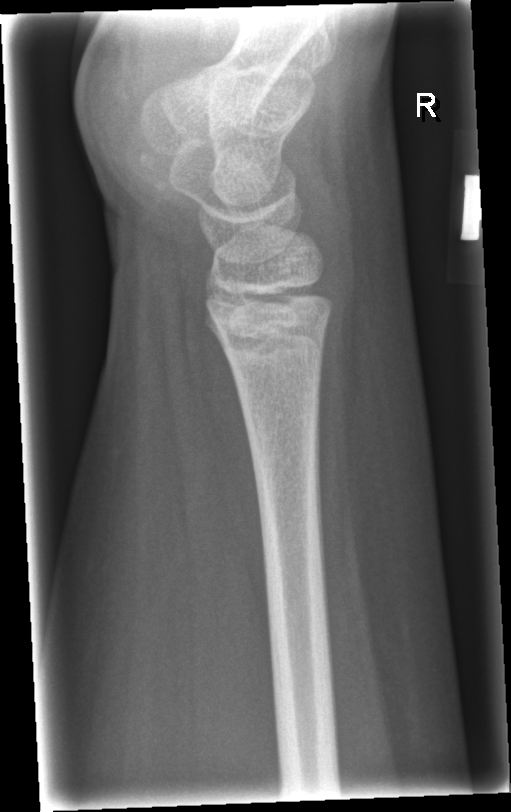 R wrist radiograph, lat projection, 11y M, acquired on Siemens, image 73.6 mm wide —
No fracture labeled.